Lat, right wrist X-ray, pediatric patient (male, age 15.9), follow-up study, detector: Siemens:
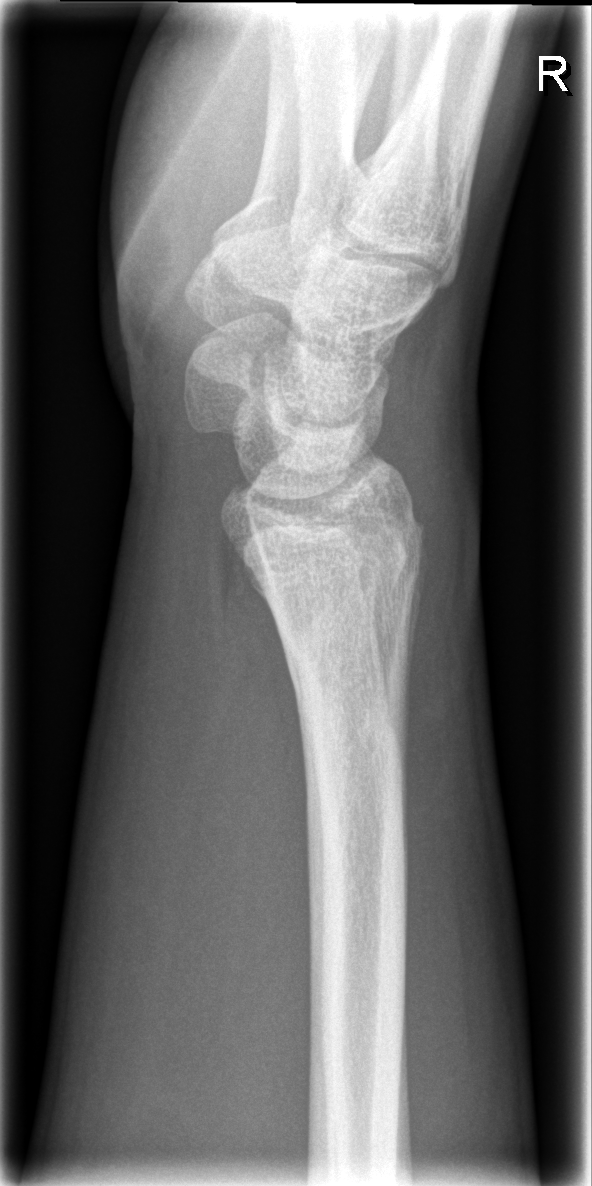
Fracture classified AO/OTA 23r-M/3.1; 23u-M/2.1; 23u-E/7.
One Fx at [276, 603, 415, 851].